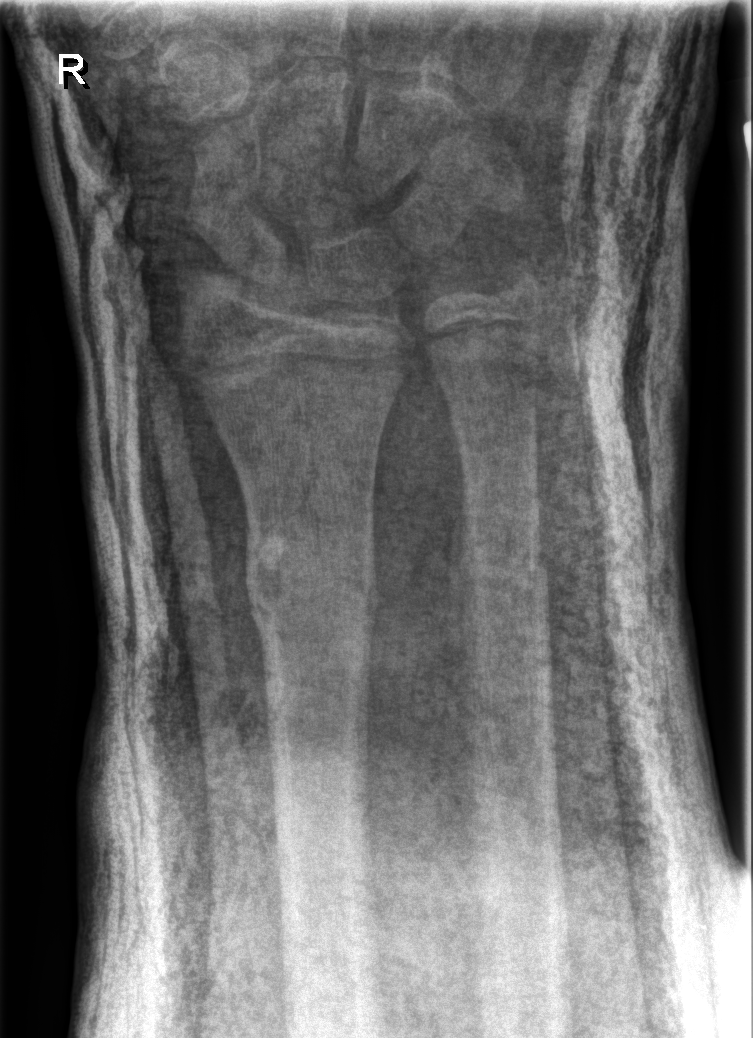

PA · right plain radiograph of the wrist · image 108.4 mm wide:
- Coordinates are [x1, y1, x2, y2] in image pixels.
- AO code 23-M/3.1.
- Bone fracture: [x1=238, y1=512, x2=383, y2=656], [x1=452, y1=516, x2=554, y2=623].